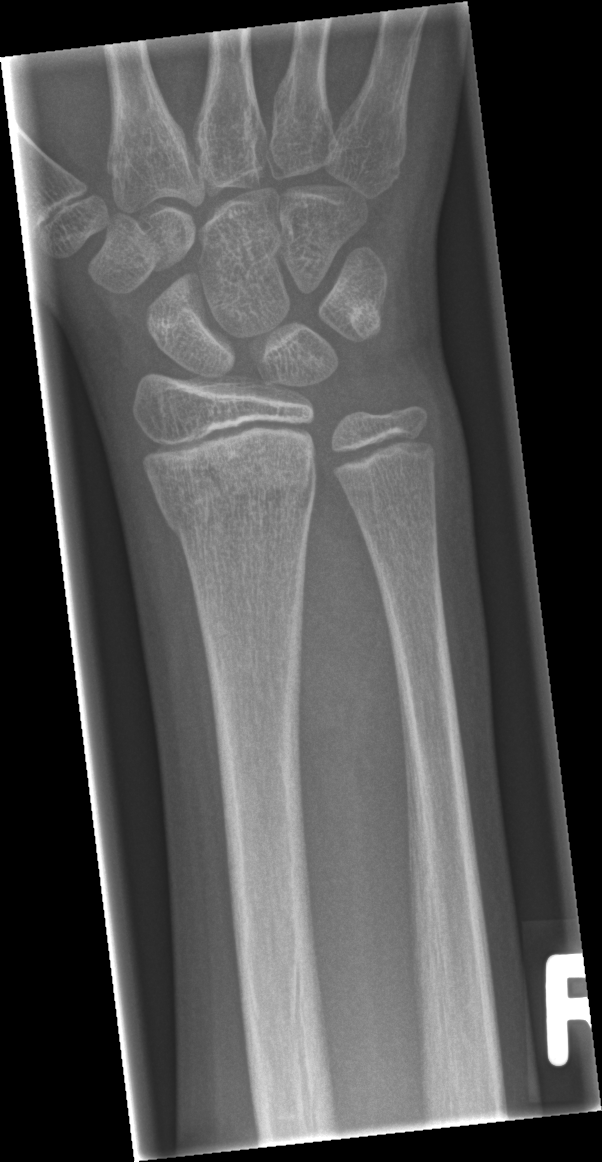
Right pediatric wrist radiograph; PA/AP view
- One bone fracture at (left=149, top=428, right=323, bottom=543).
- Fracture classified AO/OTA 23r-E/2.1.